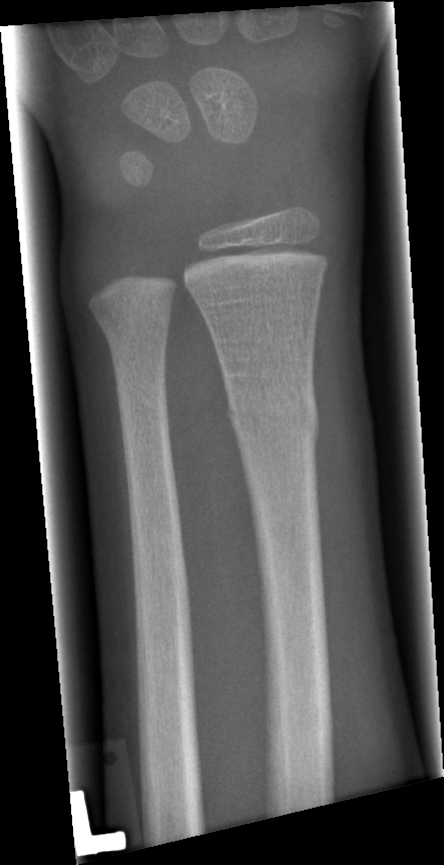
Left pediatric wrist radiograph; frontal view; age 6.9 y, male; detector: Siemens; 63.9 mm image width.
{
  "ao": "23-M/2.1",
  "fracture": "2 @ <226,377>-<321,448>, <95,304>-<171,349>"
}